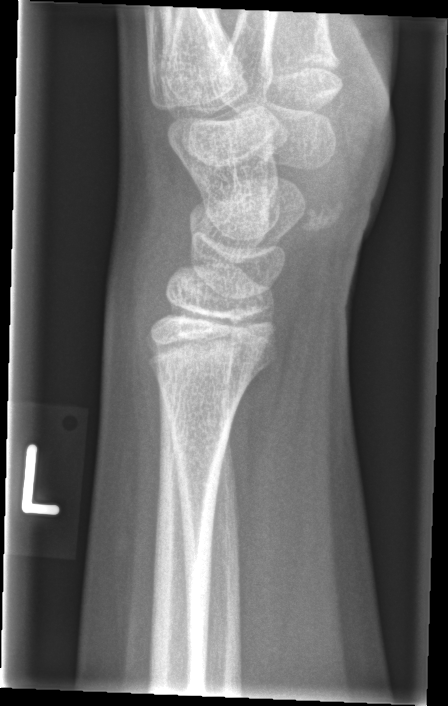

Lateral projection · L wrist XR · acquired on Siemens · image width 64.5 mm.
  fracture: none labeled